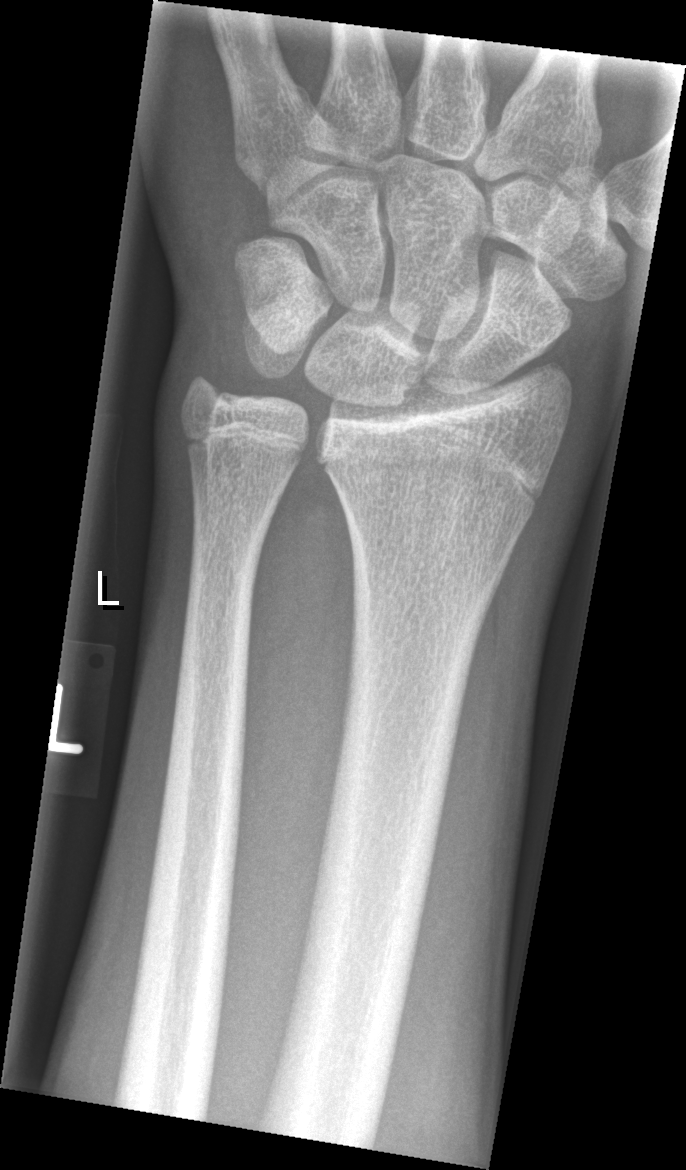
Lt wrist XR, PA view.
- No fracture labeled.